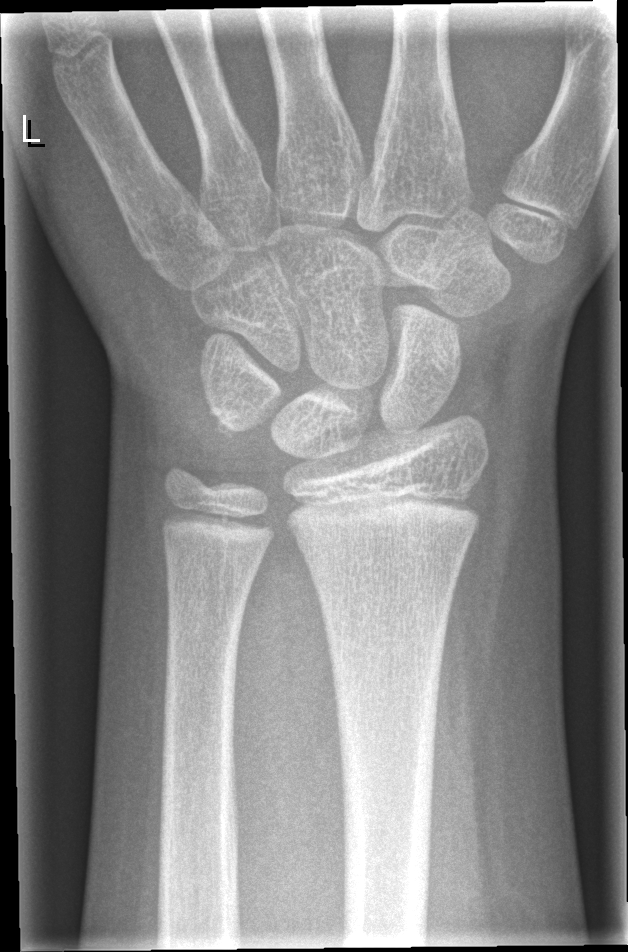 Frontal projection | L wrist XR | pediatric patient (boy, age 10.1)
bone fracture = none labeled